PA/AP view, left wrist X-ray.

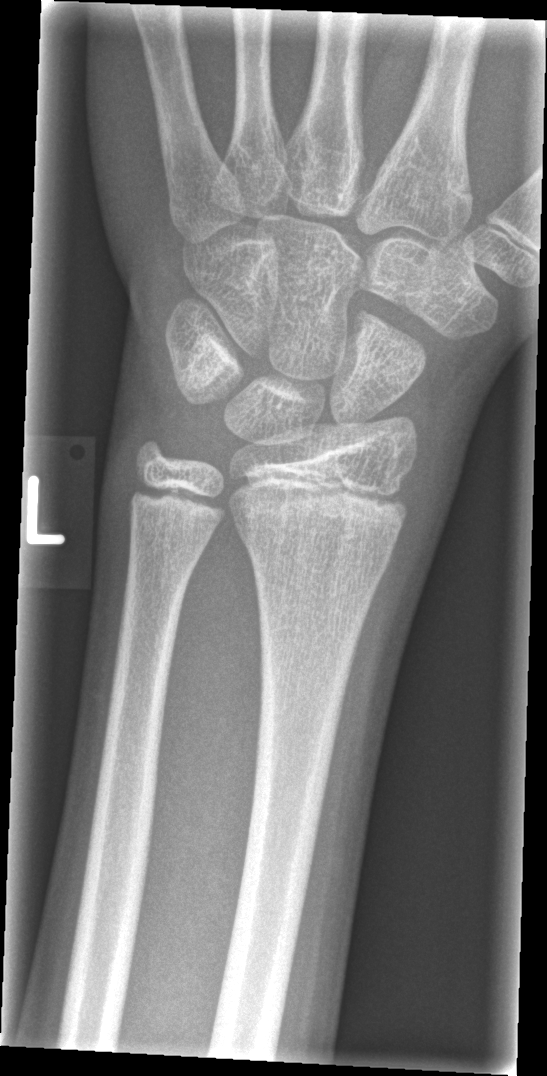
  fracture: present but not clearly seen in this view